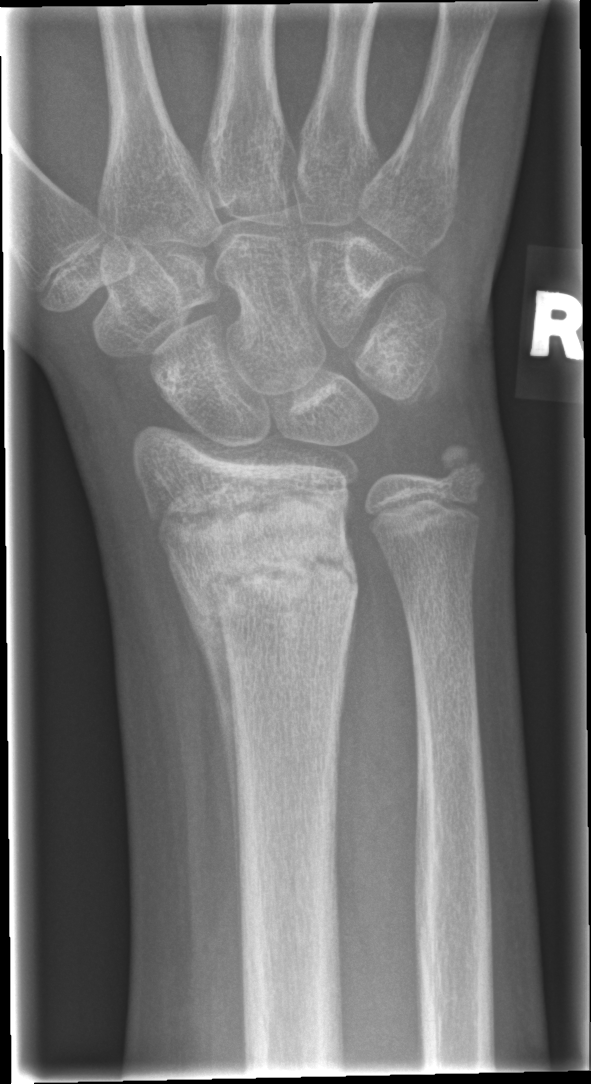
Right wrist radiograph · frontal projection · image size 591x1084.
Boxes as x1,y1,x2,y2 (top-left / bottom-right, pixel units).
Reduced bone mineral density.
Two Fx at bbox(169, 497, 361, 646); bbox(426, 433, 490, 502).
Periosteal thickening — bbox(163, 545, 241, 949).